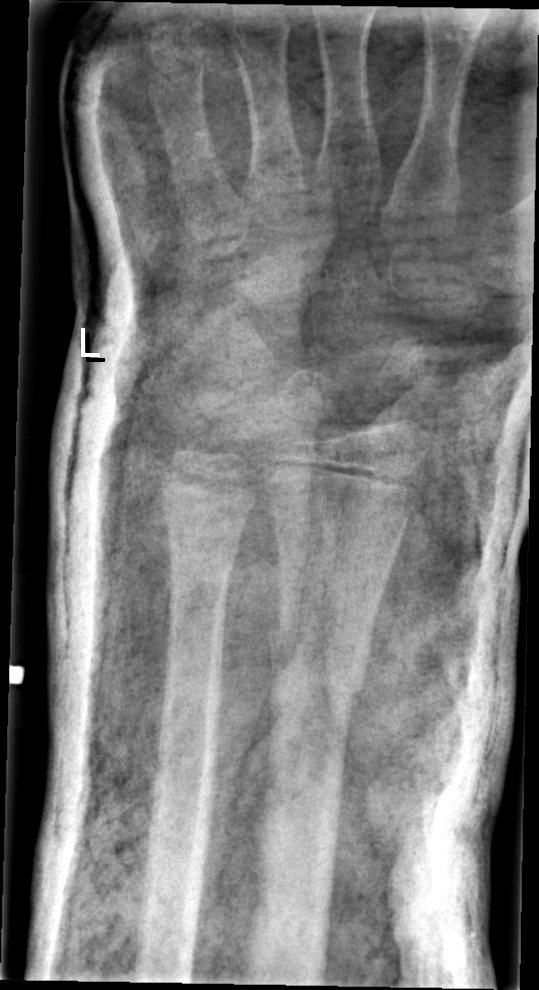 Frontal projection; Lt pediatric wrist radiograph; 8.1-year-old boy; in cast; Siemens; image 77.6 mm wide:
{
  "fracture": "(left=262, top=621, right=367, bottom=711)"
}